Lt plain radiograph of the wrist | lat projection. 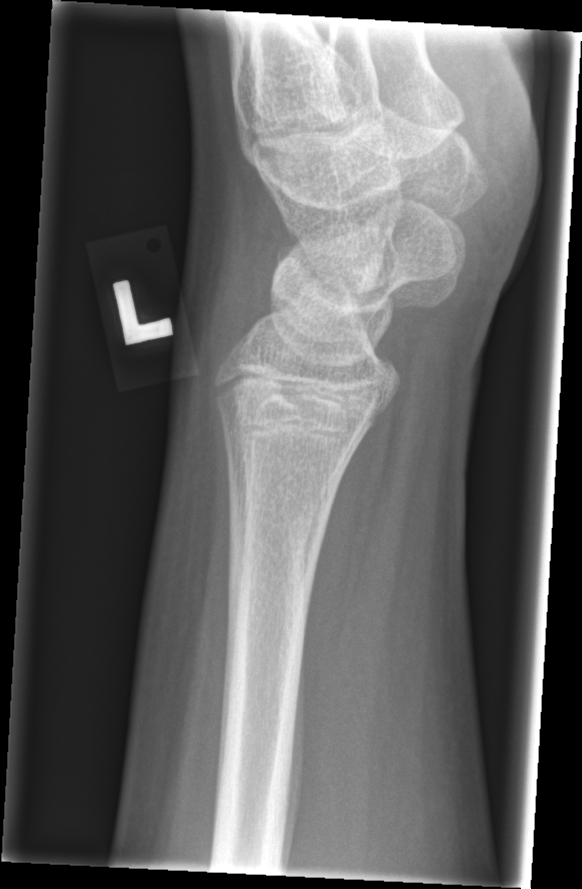

Fracture: none labeled